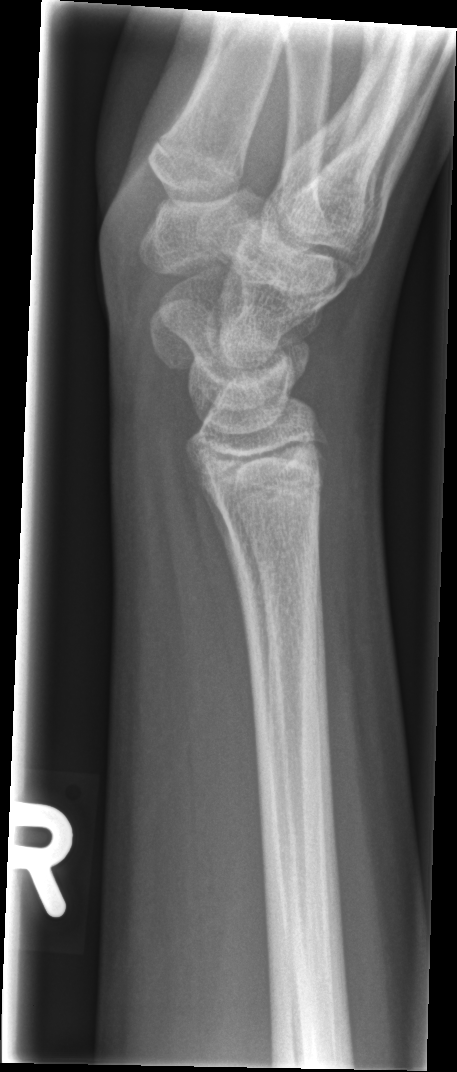 Lat view · right wrist pediatric wrist radiograph · initial study · Siemens · image width 65.8 mm:
FINDINGS — No fracture bounding box.